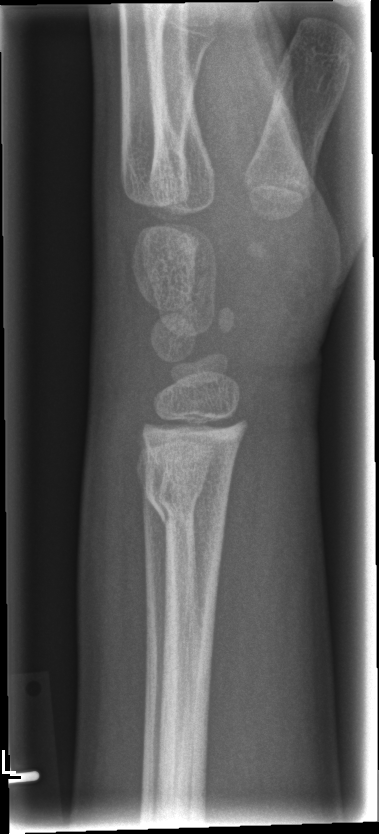 Lat view, Lt wrist plain film, 7y M, initial study
* Pronator quadratus fat-pad sign: <204,374>-<292,723>.
* Fractures — <140,459>-<233,546> <139,470>-<208,530>.
* Soft-tissue swelling — <81,384>-<162,669>.